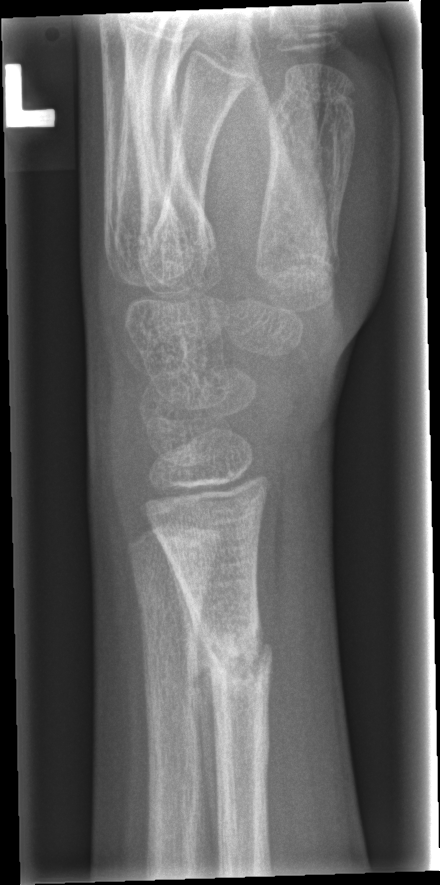 Lateral view; left wrist XR; 7.9y M; follow-up; image width 63.4 mm —
Fx — [x1=188, y1=617, x2=277, y2=704].
One periosteal new bone at [x1=165, y1=552, x2=219, y2=868].
AO/OTA classification: 23r-M/3.1; 23u-M/2.1.